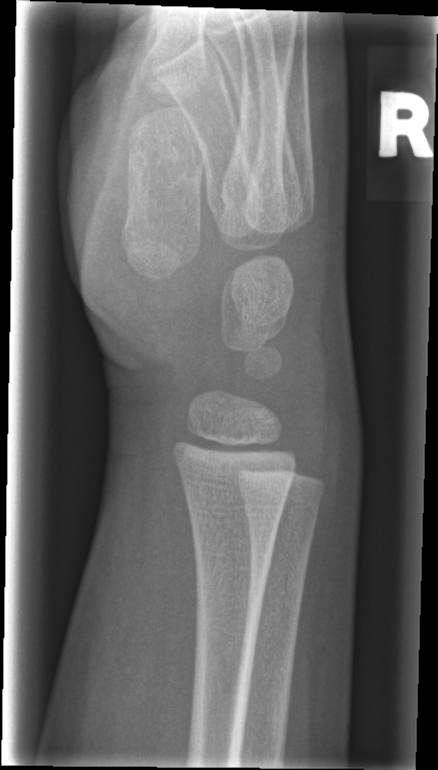
Right wrist pediatric wrist radiograph; lat view; age 5.8 y, male:
Bone fracture: none labeled